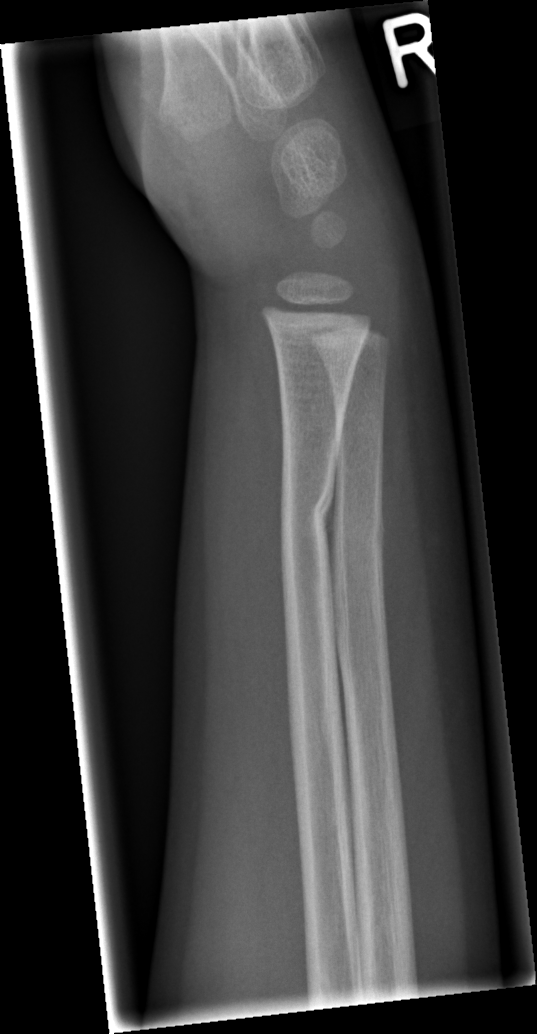

R plain radiograph of the wrist · lateral view · age 4.9 y, boy
Boxes as x1,y1,x2,y2 (top-left / bottom-right, pixel units).
AO code 22-D/2.1.
Bone fracture identified at (left=275, top=478, right=336, bottom=539), (left=330, top=508, right=386, bottom=556).